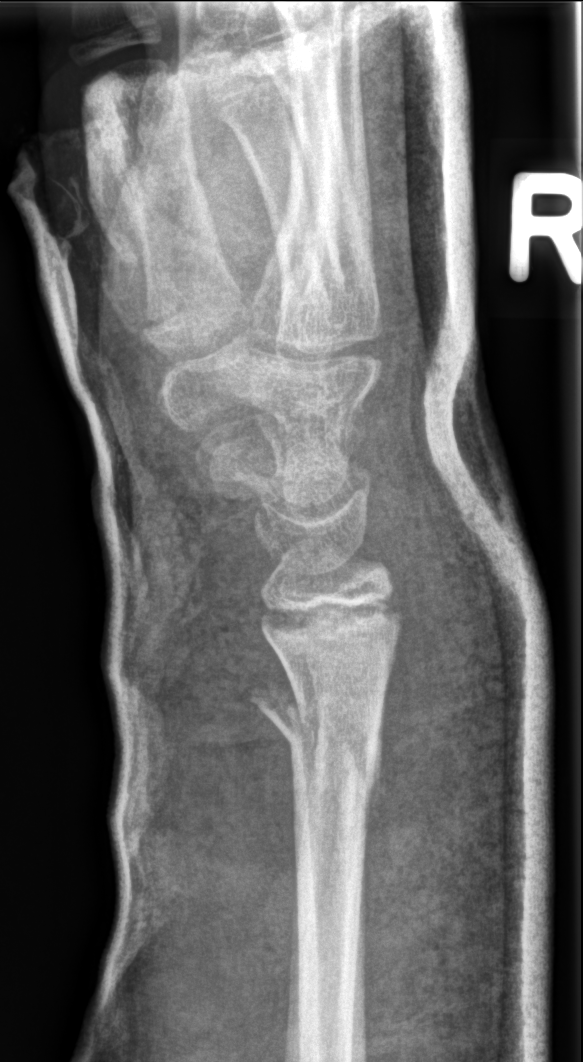
Lat projection · right wrist plain film · 14.2y M · follow-up · cast in situ · image size 583x1062
Bone fracture — (246, 677, 382, 803).